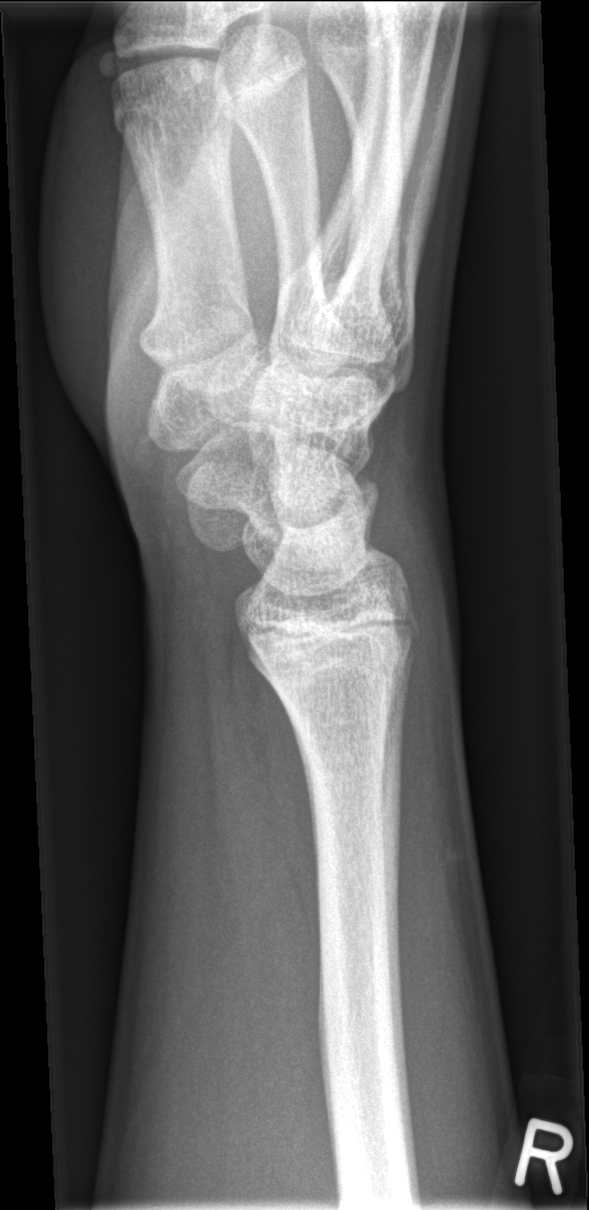
Lat · right wrist plain film · age 15 y, boy · presentation radiograph · acquired on Siemens:
Bone fracture = none labeled